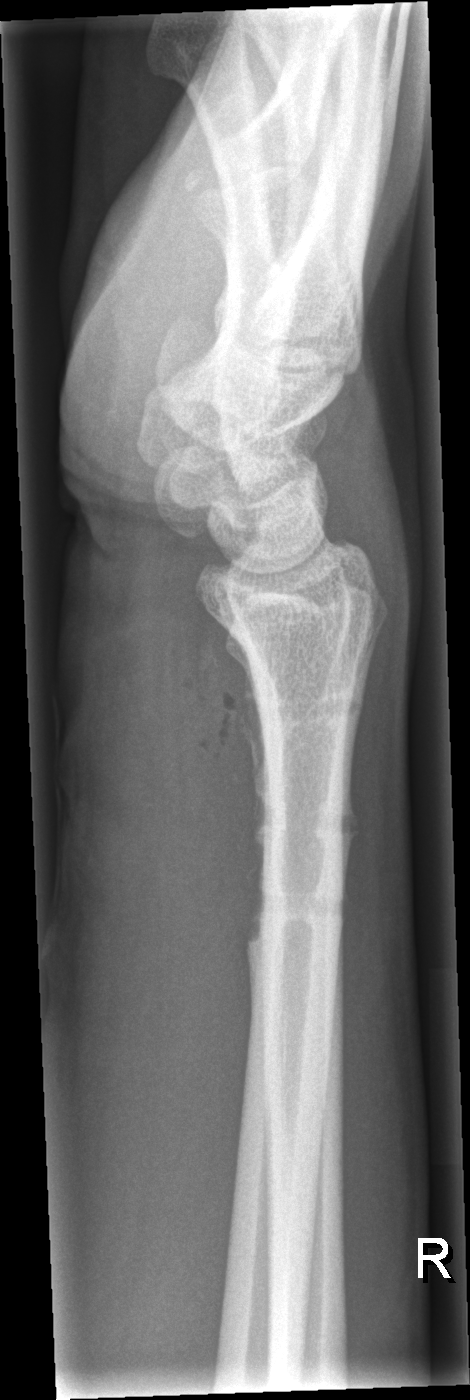 Rt wrist plain film · lateral projection:
FINDINGS — Four osseous anomalies at bbox(241, 666, 366, 970), bbox(245, 677, 375, 734), bbox(251, 791, 361, 854), bbox(255, 888, 350, 925). Soft-tissue swelling — bbox(49, 617, 265, 1192). No Fx annotated.